R wrist X-ray · lat · 12.5-year-old girl · index exam:
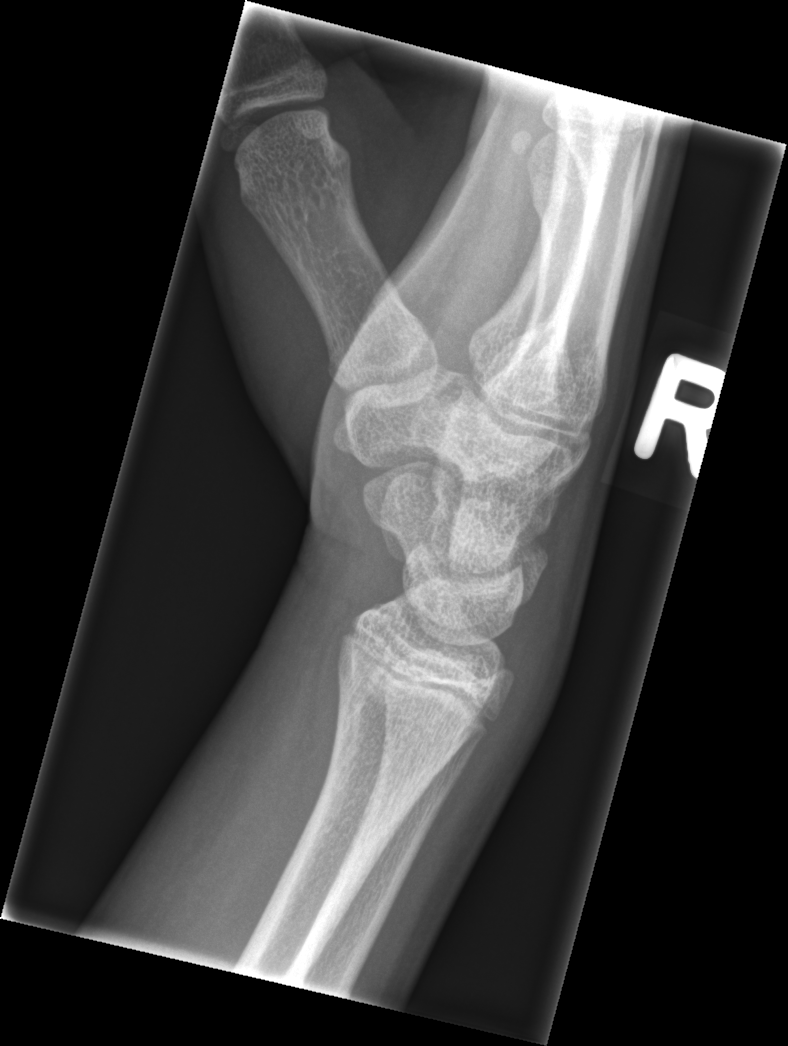
fracture: none labeled